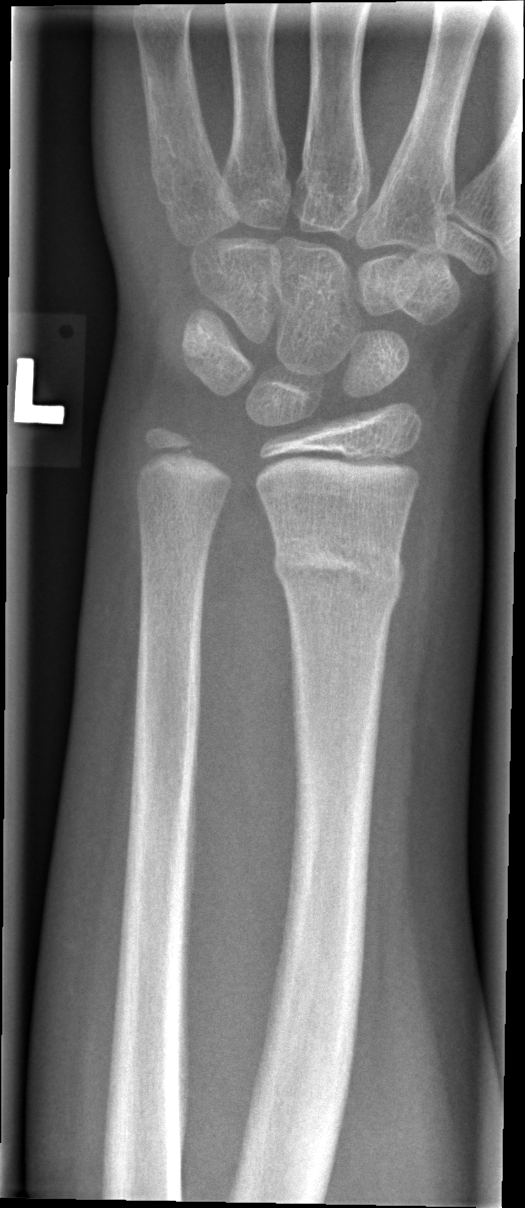
L plain radiograph of the wrist; PA/AP view; image size 525x1208:
{
  "fracture": "1 @ (left=271, top=526, right=407, bottom=612)"
}